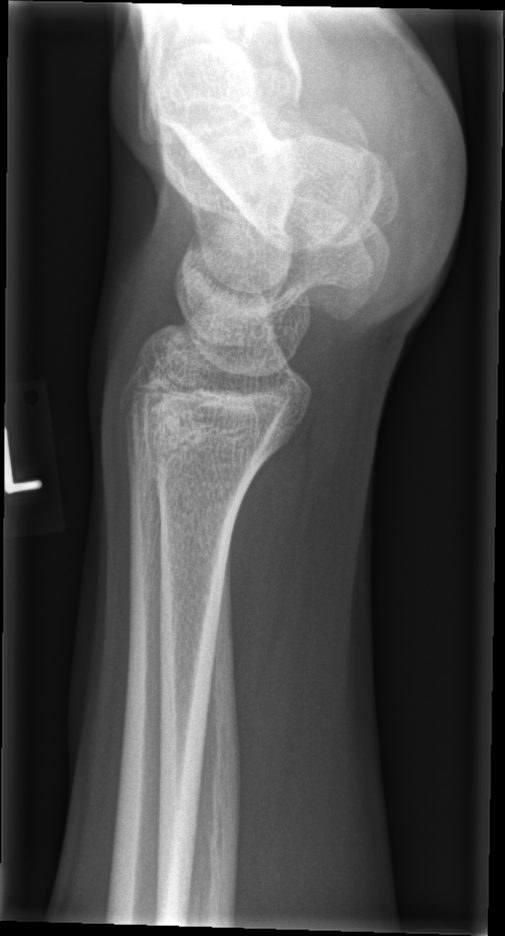
Lat · left wrist pediatric wrist radiograph · age 18.6 y, male · acquired on Siemens · 72.7 mm image width
Fracture: none labeled.